Rt wrist X-ray, lat projection, index exam, 559 by 1470 pixels.
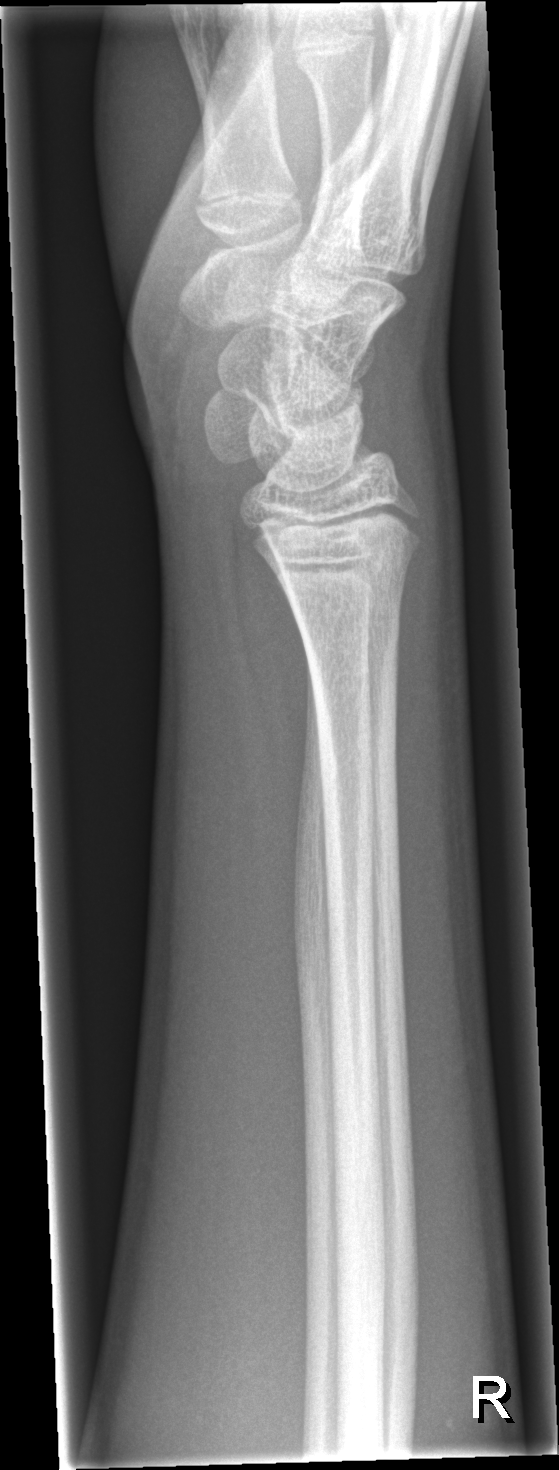 No Fx annotated.